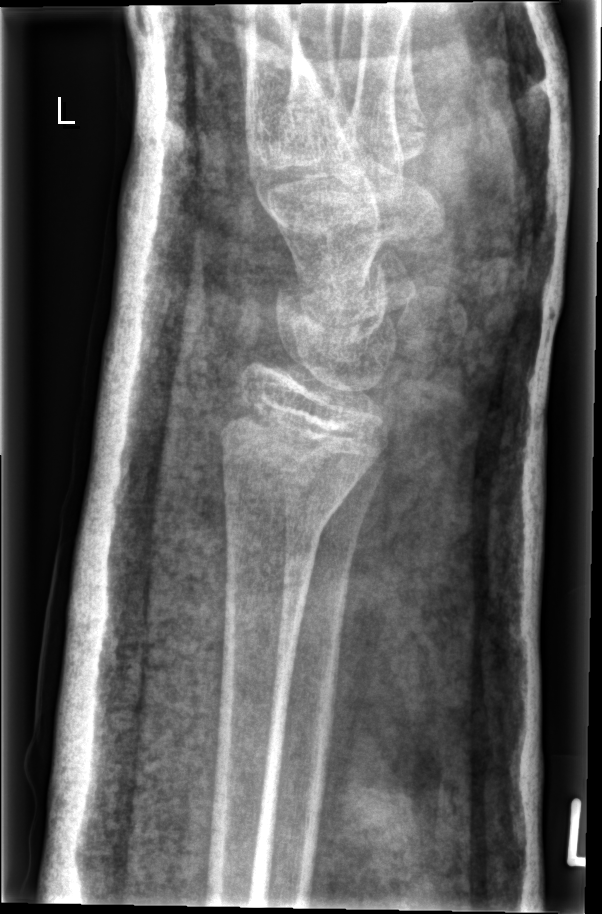 Lt pediatric wrist radiograph · lateral projection · follow-up · in cast · detector: Siemens
Fx = [x1=220, y1=469, x2=341, y2=560]
AO classification = 23r-M/2.1